L wrist X-ray | lat view | 7.4y F:

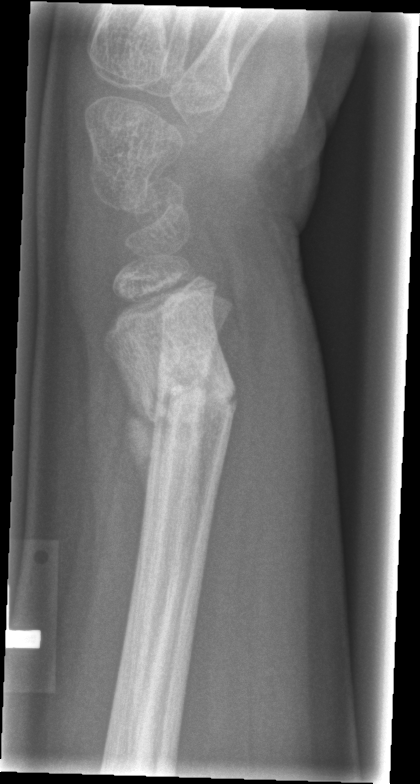 Bounding boxes in image-pixel xyxy. One Fx at (left=130, top=364, right=242, bottom=445). Periosteal new bone identified at (left=127, top=402, right=156, bottom=502). AO/OTA classification: 23r-M/3.1; 23u-M/2.1.